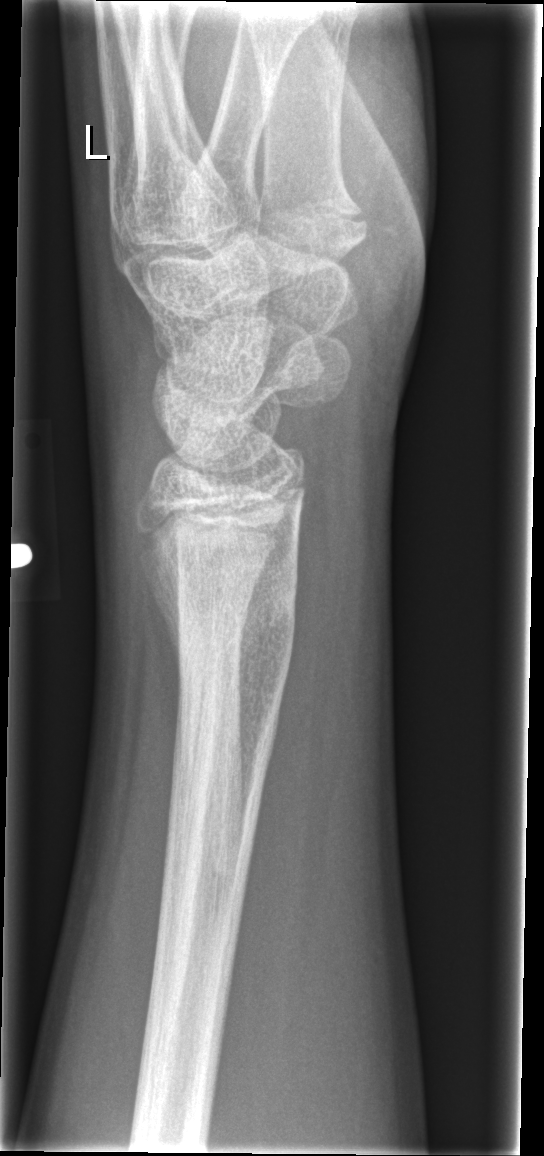
Lt wrist radiograph | lat projection | pediatric patient (boy, age 12.5).
  ao: 23r-M/3.1
  fracture: 1 @ [138, 532, 306, 668]